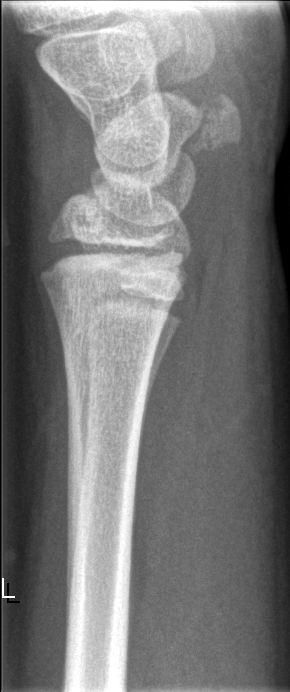 Lateral projection | Lt pediatric wrist radiograph | initial study:
{
  "fracture": "none labeled"
}